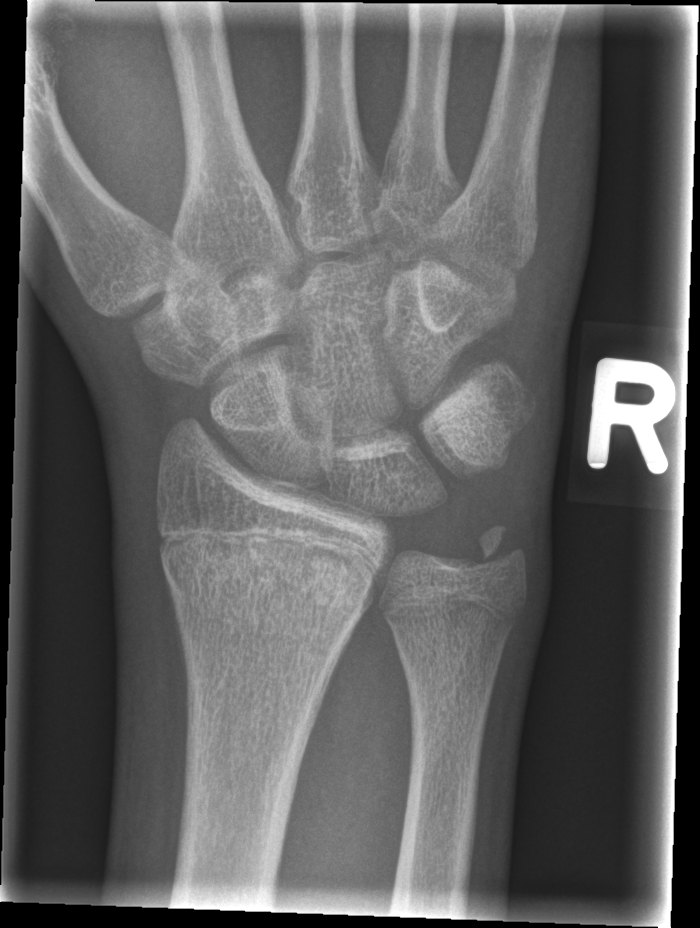 AP | R plain radiograph of the wrist | subsequent exam.
Q: Locate any fractures.
A: Two bone fractures at (left=156, top=530, right=382, bottom=637), (left=469, top=518, right=533, bottom=581)